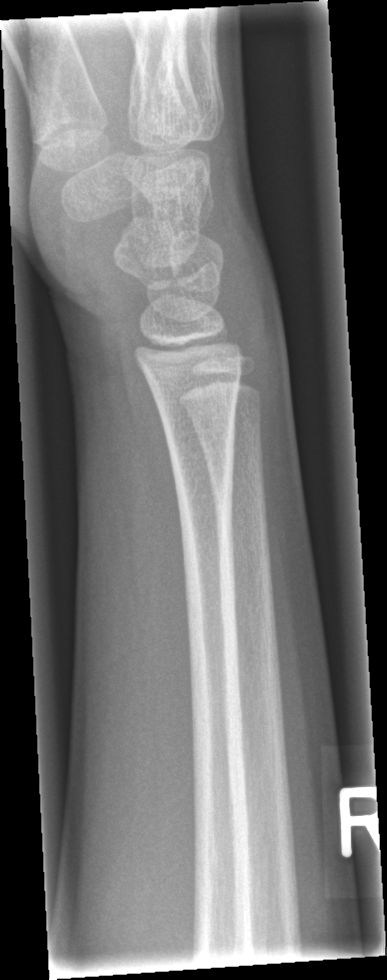 Lateral projection | right wrist radiograph | 9.7y F | presentation radiograph | Siemens | 387 x 980 px
  fracture: none labeled